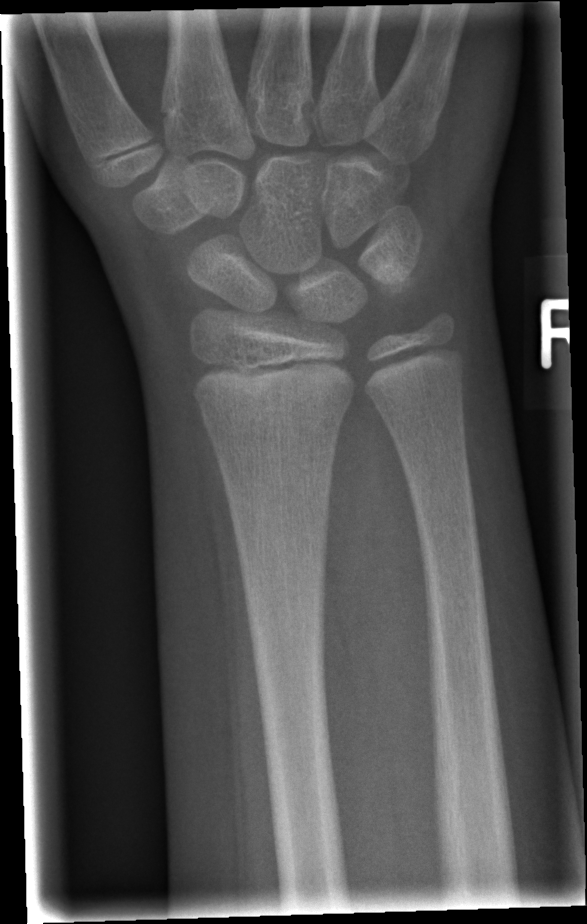
Right wrist XR; AP view; pediatric patient (girl, age 8.4) —
AO/OTA classification: 23r-M/2.1.
Fracture: present but not clearly seen in this view.